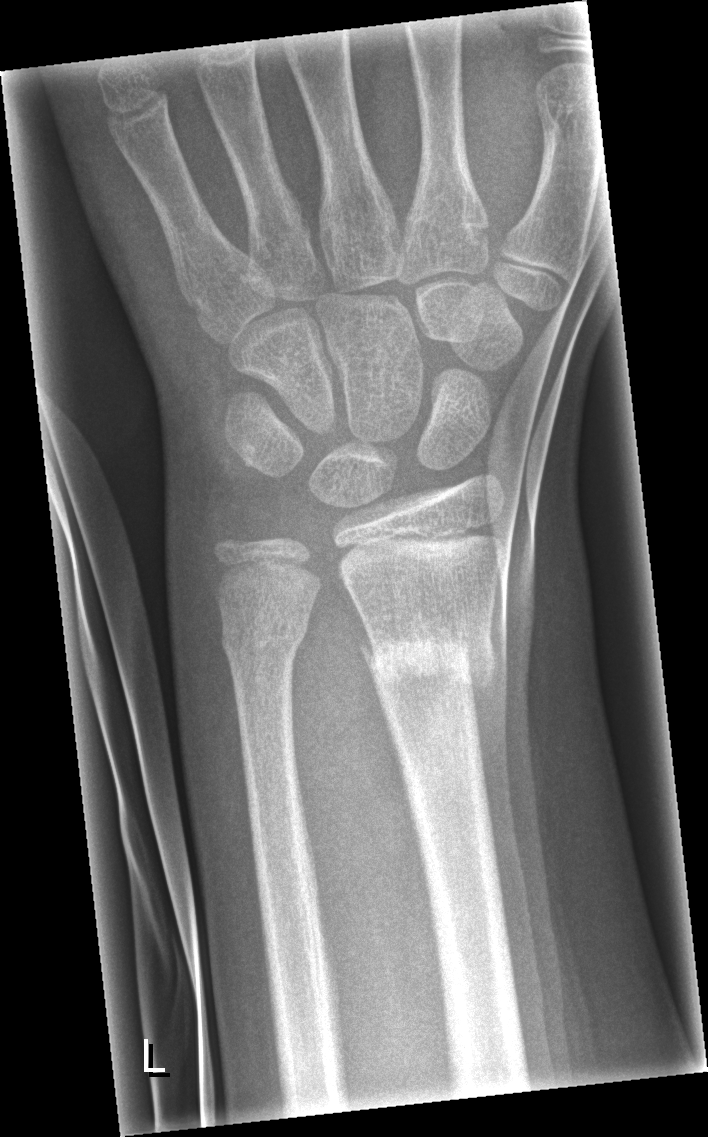 L wrist radiograph, PA/AP projection, 9.9-year-old boy.
Findings: (pixel coordinates, top-left origin, xyxy) AO/OTA classification: 23r-M/3.1; 23u-M/2.1. Two fractures at bbox(355, 617, 499, 685); bbox(216, 607, 311, 671).